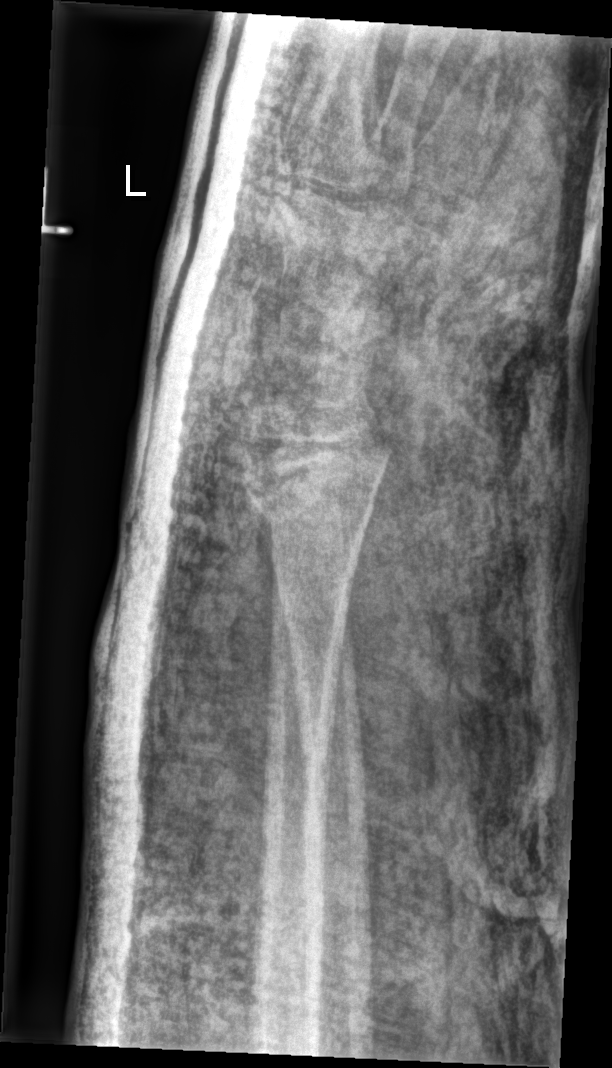 Lat projection; L wrist X-ray; 10.4-year-old female; in cast; 612 by 1068 pixels:
- Bone fracture — (left=240, top=466, right=376, bottom=540).